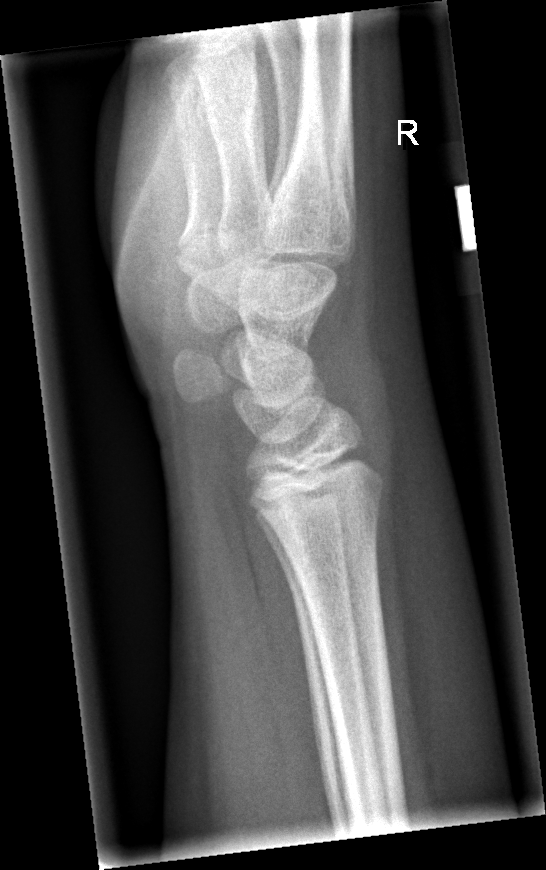 Lateral view · right wrist XR.
  fracture: none labeled